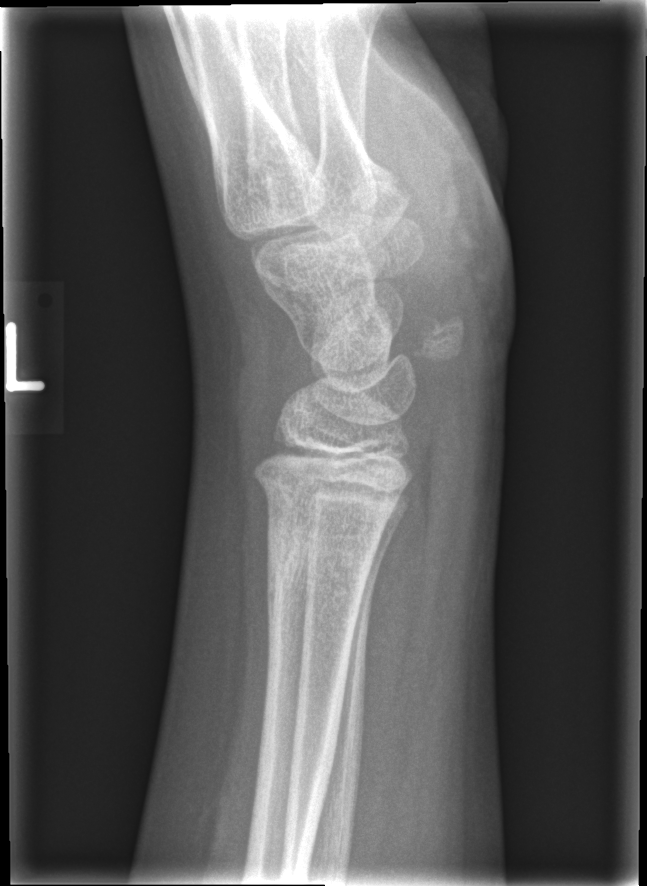 Lat projection, Lt wrist radiograph, 12.5-year-old male, initial study, 647x886.
(coordinates are [x1, y1, x2, y2] in image pixels)
Fx = 2 @ (left=264, top=513, right=374, bottom=608), (left=249, top=461, right=400, bottom=529)
AO classification = 23r-M/2.1